PA/AP; R plain radiograph of the wrist; presentation radiograph; acquired on Siemens; image 87.4 mm wide; 607 x 858 px

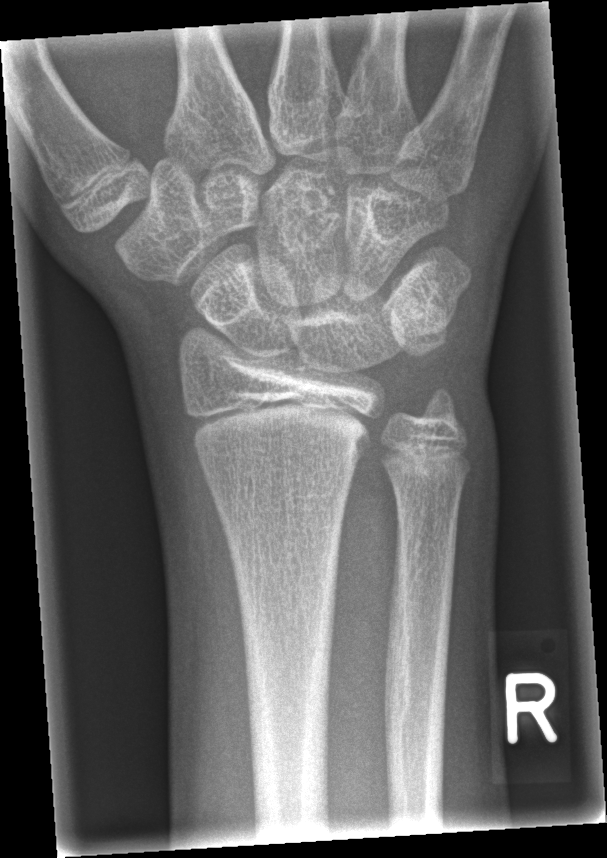
Fracture: none labeled.